Frontal; R wrist plain film; initial study. 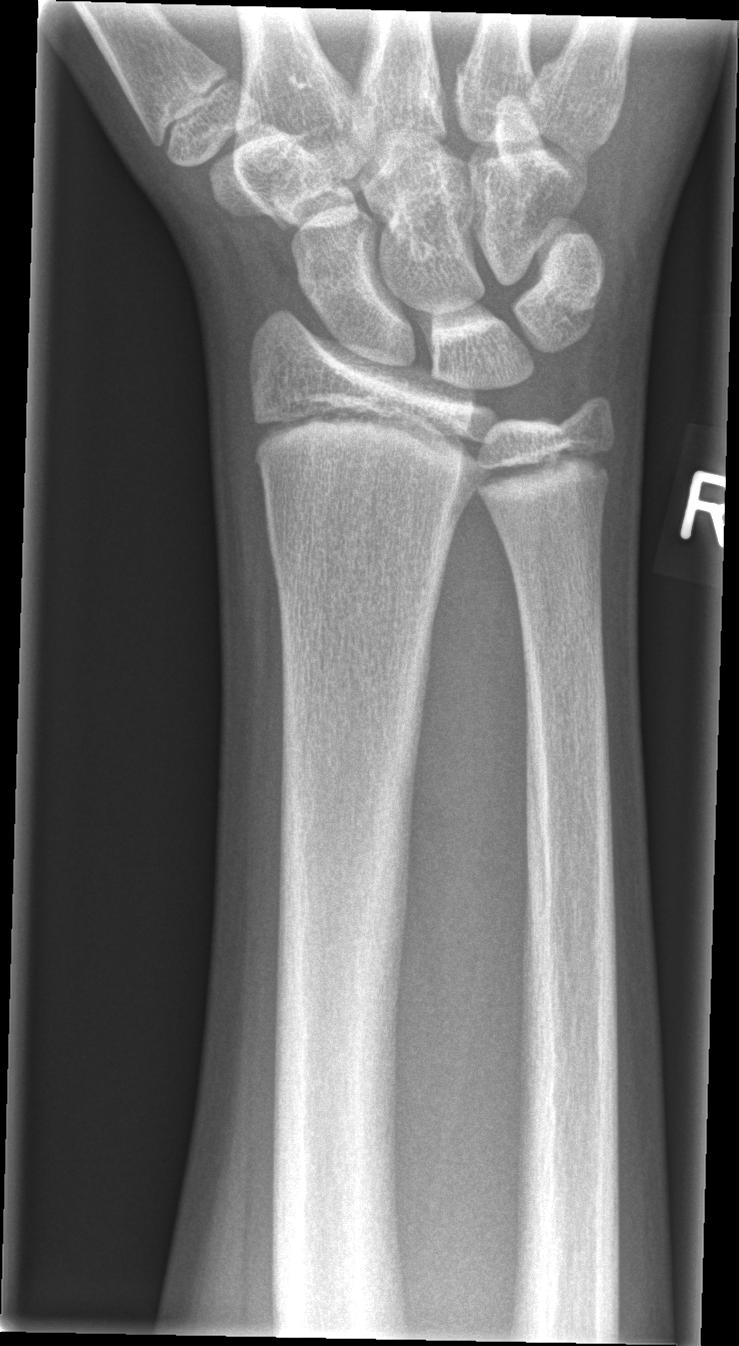

bone fracture: none labeled